R pediatric wrist radiograph · lateral projection — 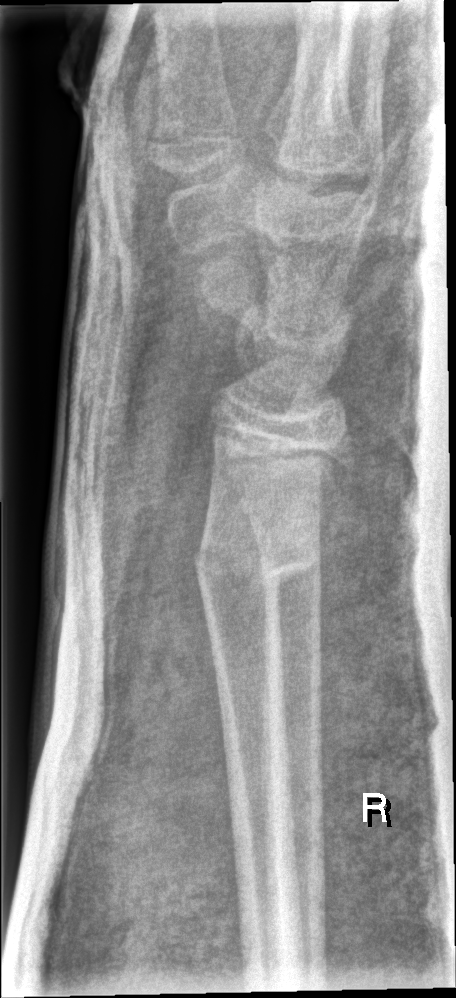 Boxes as x1,y1,x2,y2 (top-left / bottom-right, pixel units).
Fracture classified AO/OTA 23r-M/3.1; 23u-M/2.1.
Bone fracture — [190, 527, 323, 607].